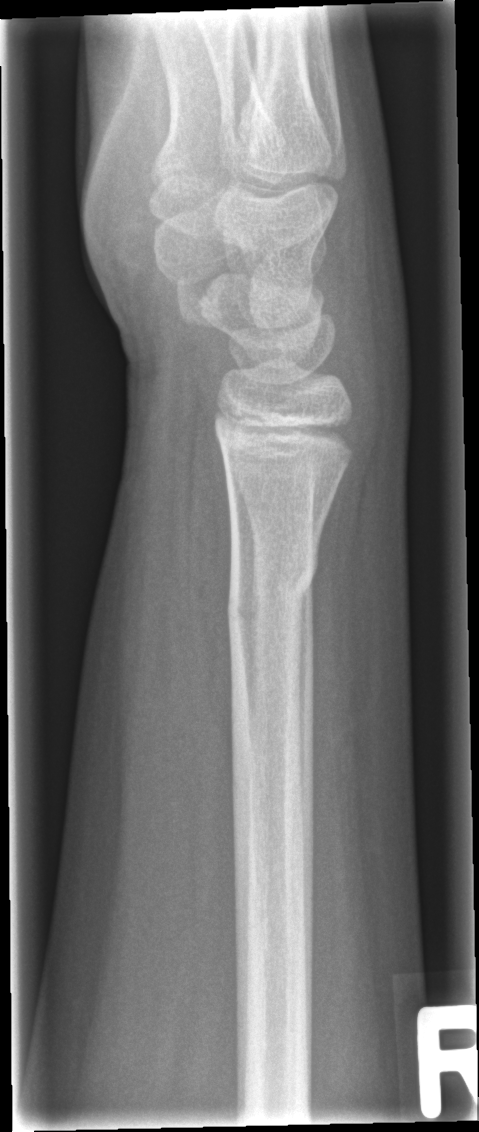
Lateral | right wrist plain film | pediatric patient (boy, age 13.2) | presentation radiograph | detector: Siemens | image 69.0 mm wide:
One pronator quadratus fat-pad sign at [185, 389, 235, 749]. One fracture at [223, 556, 322, 628]. Fracture classified AO/OTA 23r-M/3.1.